Right wrist radiograph | lateral projection | 1.3-year-old female | presentation radiograph | image width 58.2 mm | 404x656.

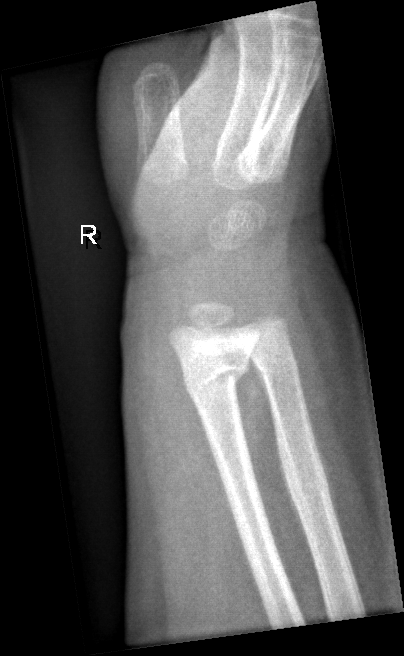 fracture: 2 @ 175,347,253,405 | 251,343,302,384